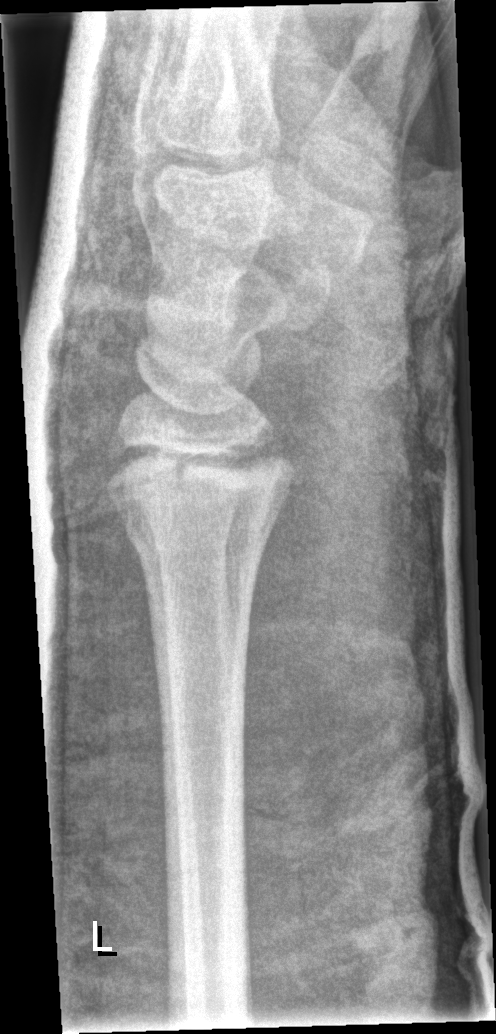 Left wrist plain film, AP projection, subsequent exam, detector: Siemens, 496x1034 —
Pixel coordinates, top-left origin, xyxy. Bone fracture identified at bbox(99, 431, 303, 557). Fracture classified AO/OTA 23r-E/2.1.